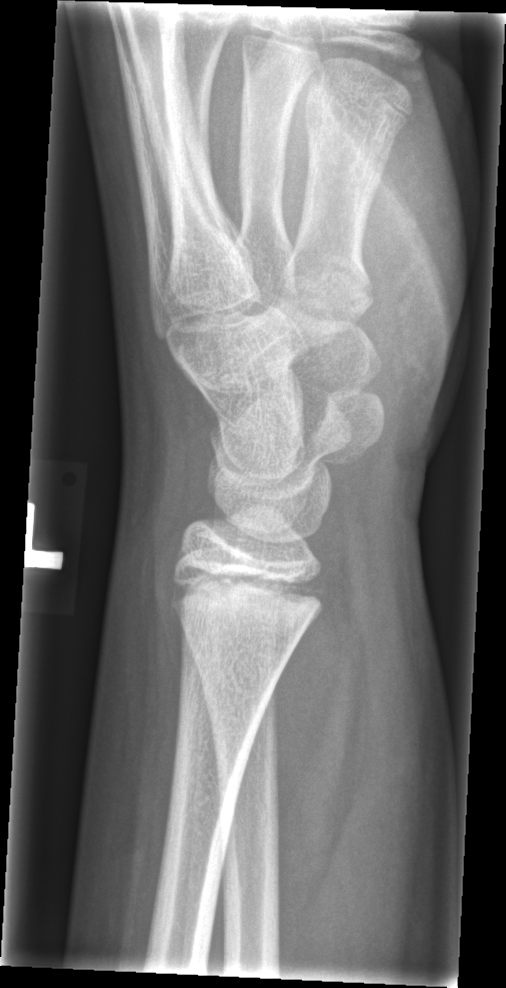

Lat · left wrist pediatric wrist radiograph · 72.9 mm image width · 506 by 988 pixels:
• Fracture: 169 560 324 620.